Left wrist plain film; lateral view; age 10.3 y, male; subsequent exam — 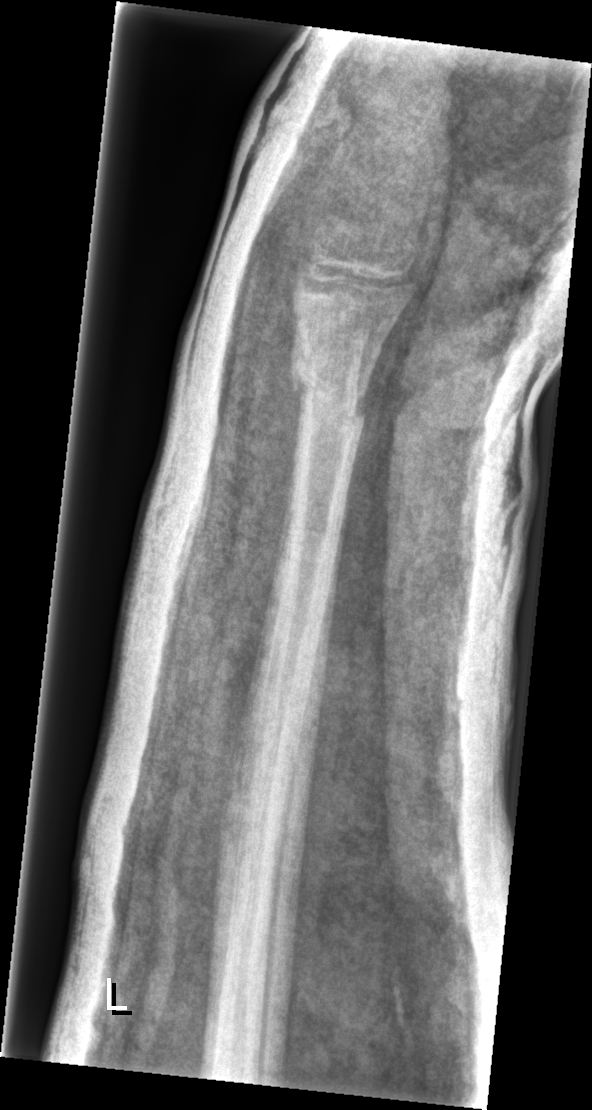 Q: Locate any fractures.
A: One bone fracture at (286, 345, 373, 436)